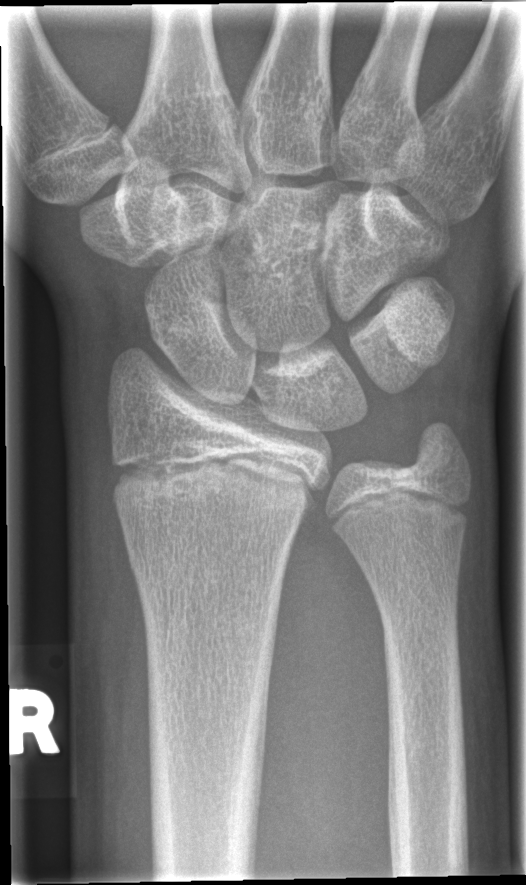 PA/AP projection; R pediatric wrist radiograph; initial study
No fracture annotation.